Posteroanterior projection; Lt wrist XR; 722 x 1330 px:

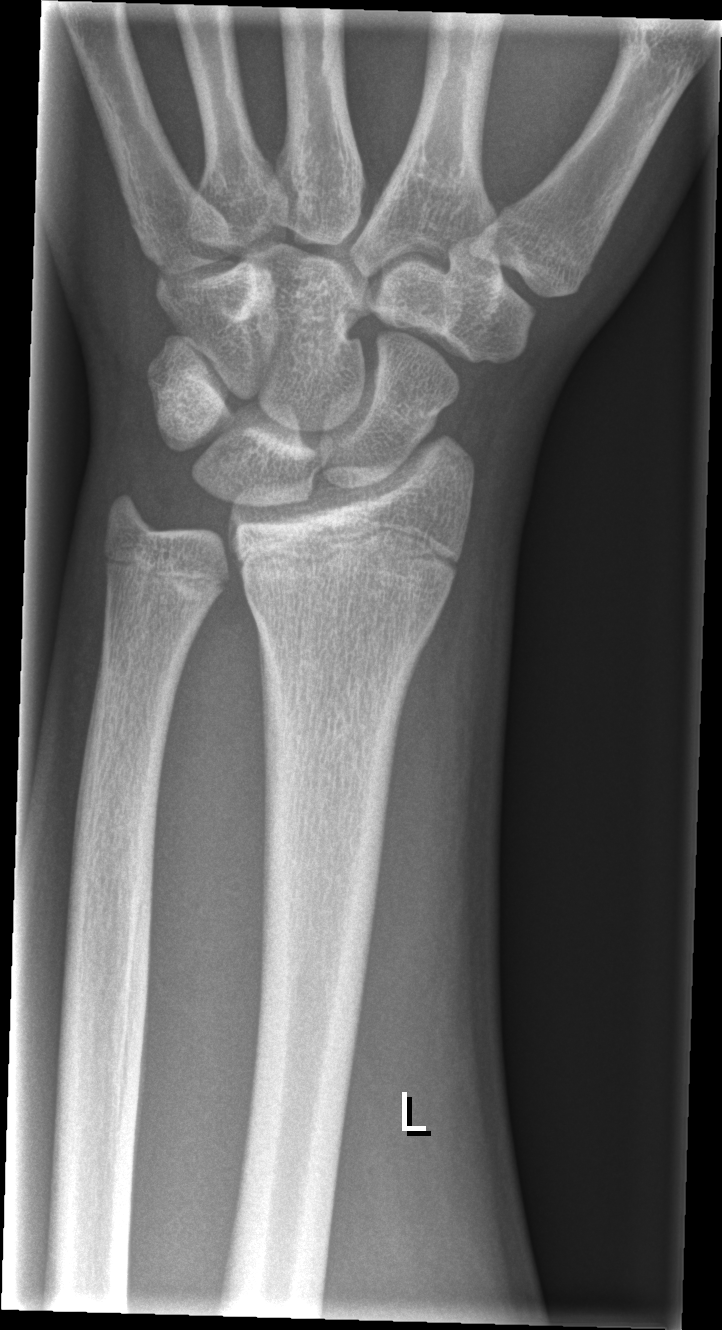 No Fx annotated.